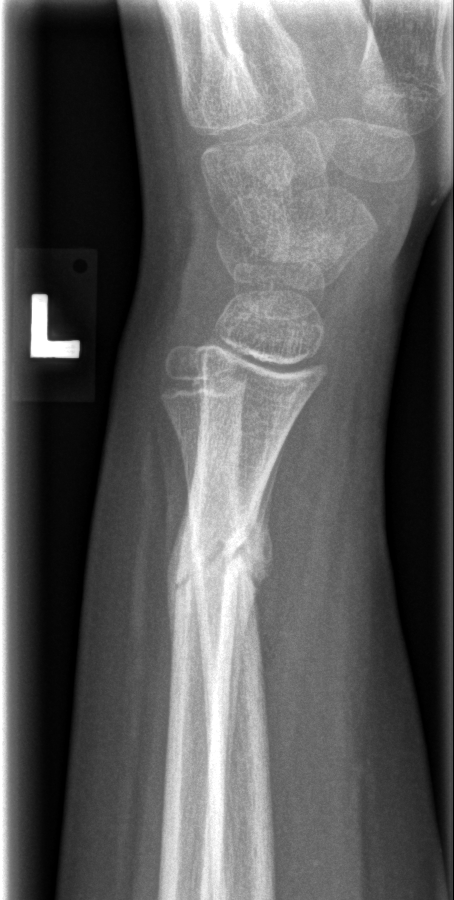 Lateral, left plain radiograph of the wrist, 9.8y M, Siemens, 454 by 900 pixels —
• Bounding boxes in image-pixel xyxy.
• Periosteal thickening — (left=224, top=434, right=283, bottom=800), (left=166, top=500, right=188, bottom=646).
• One bone fracture at (left=161, top=495, right=273, bottom=623).
• AO/OTA classification: 23r-M/3.1; 23u-M/2.1.
• Decreased bone density (osteopenia).